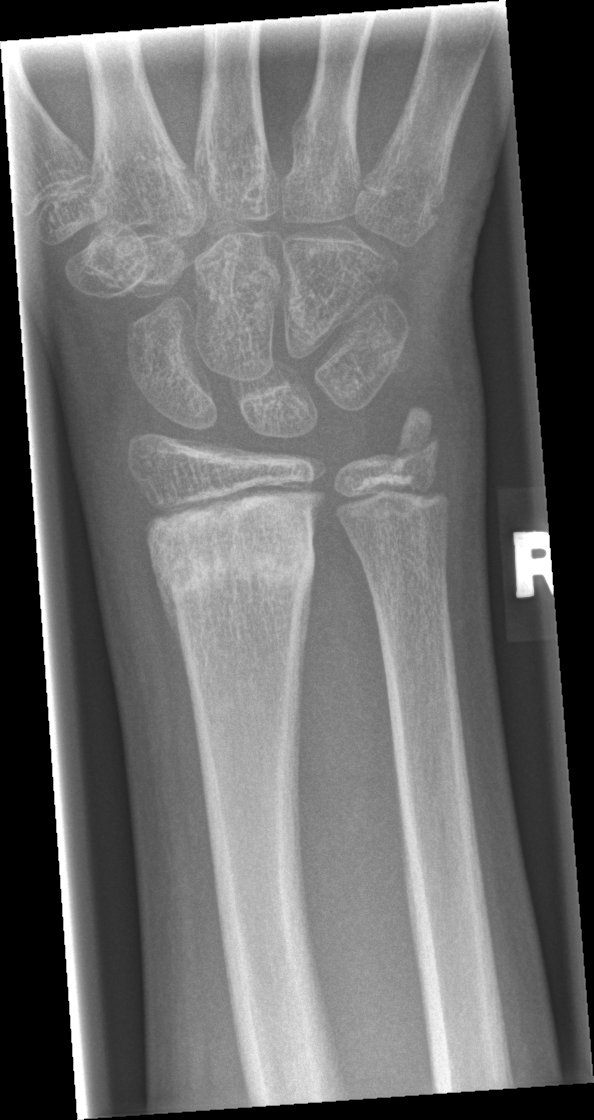

AP projection; R plain radiograph of the wrist; boy, 10.4 yo; follow-up study —
Findings: Fx identified at [x1=147, y1=478, x2=324, y2=602]; [x1=387, y1=403, x2=446, y2=469]. Periosteal thickening — [x1=293, y1=553, x2=315, y2=769].